Left wrist X-ray · posteroanterior view · 395 x 636 px —
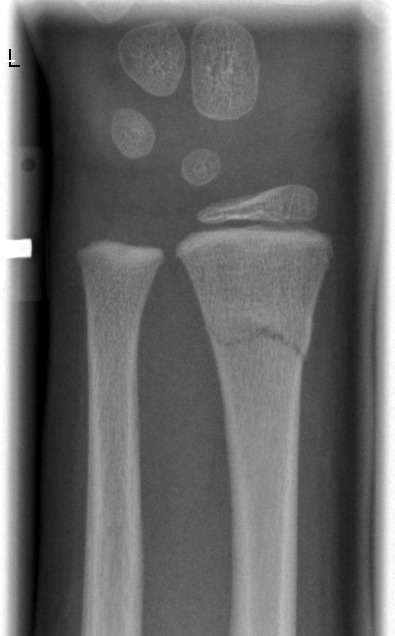 Fracture identified at [203, 301, 313, 364].
AO code 23r-M/3.1.